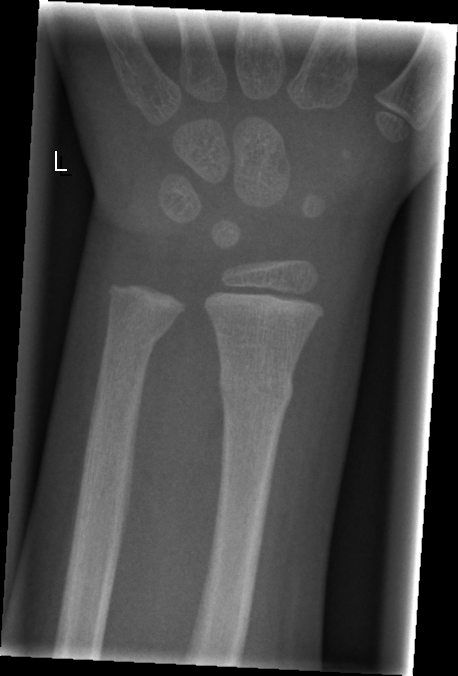 Posteroanterior projection | left wrist X-ray | presentation radiograph | Siemens.
• Fracture classified AO/OTA 23-M/2.1.
• Fx — 215,360,296,412; 101,315,171,356.